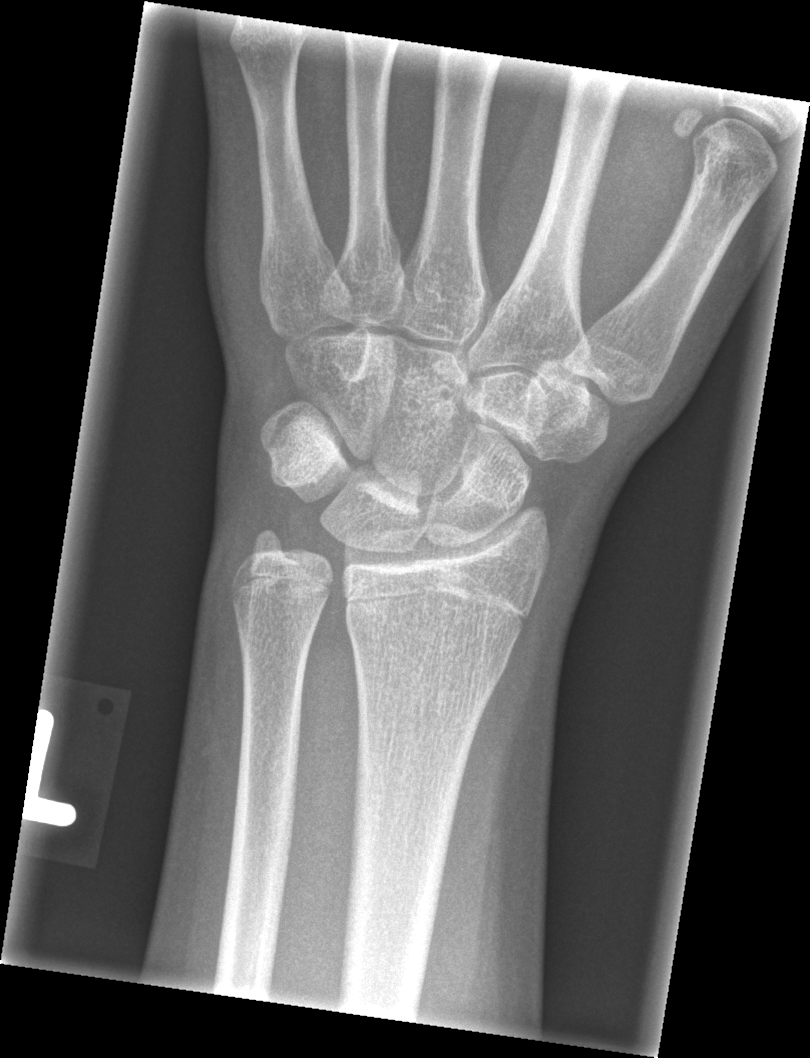

Lt plain radiograph of the wrist | AP | findings marked uncertain by the reading radiologist —
• Fx: none.